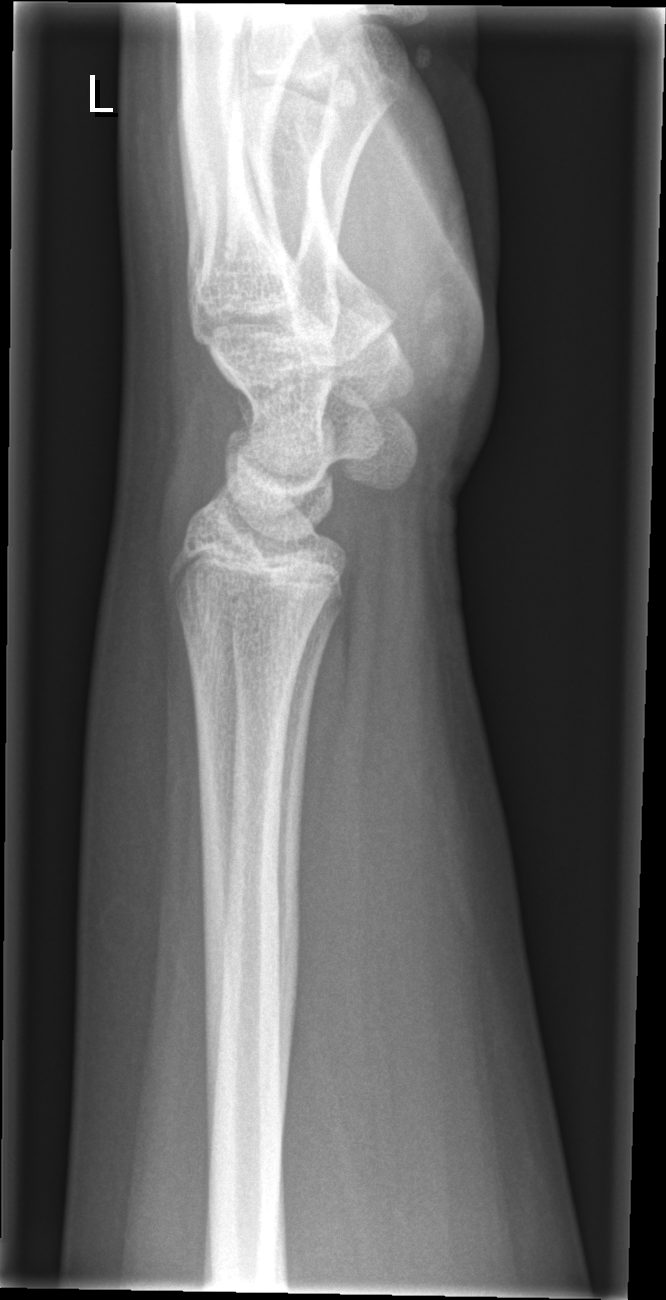
Lat view, left pediatric wrist radiograph, girl, 13.4 yo
Q: Any fracture seen?
A: No fracture bounding box